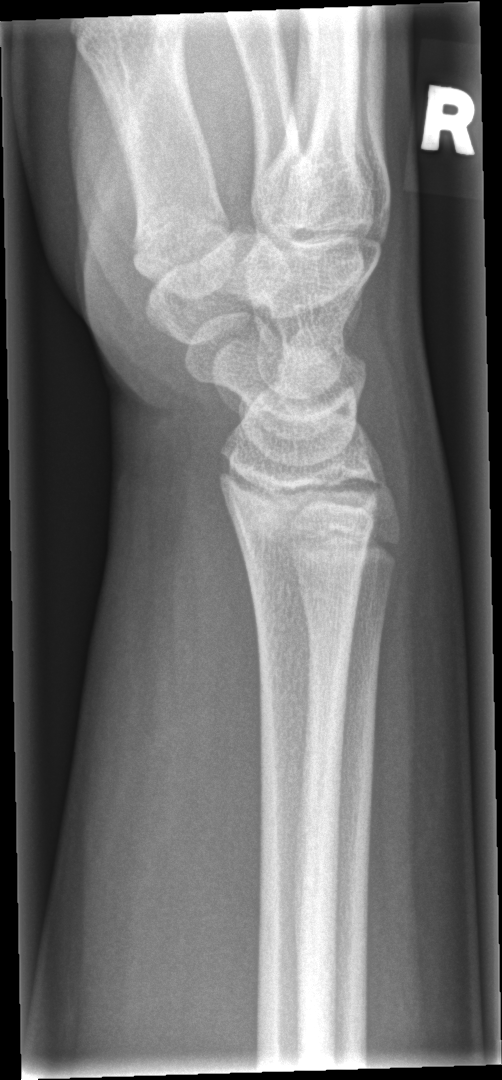

Lateral projection · right wrist plain radiograph of the wrist · 13.6y M.
Q: Locate any fractures.
A: No fracture labeled